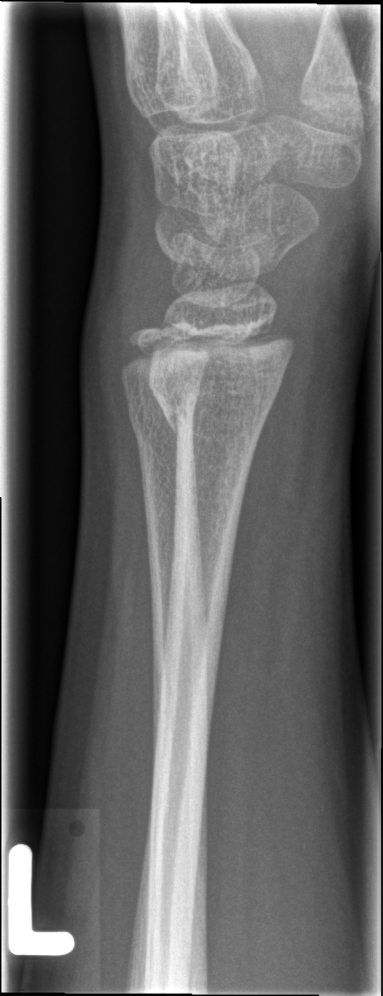

Left wrist X-ray, lat view, 10.6y M, detector: Siemens, 383 x 996 px.
- Bone fractures — [x1=145, y1=359, x2=286, y2=453] [x1=121, y1=378, x2=202, y2=448].